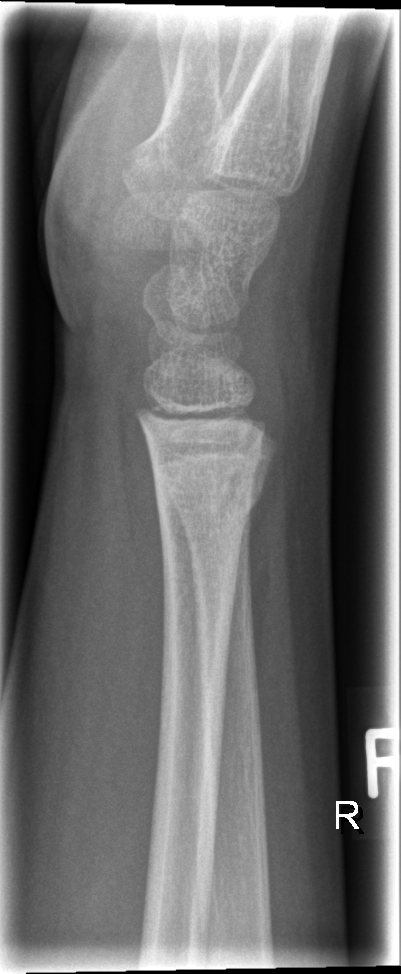
Lat projection · R plain radiograph of the wrist · follow-up
{
  "osteopenia": "present",
  "fracture": "149 467 270 534",
  "ao": "23r-M/2.1"
}